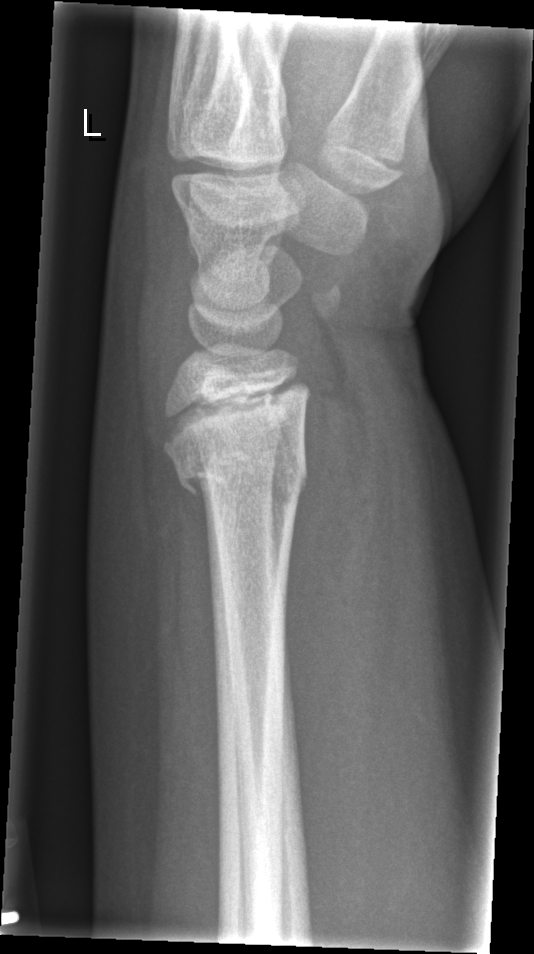
Lateral view; left wrist plain film; 11-year-old female
Bounding boxes in image-pixel xyxy. Positive pronator fat-pad sign: (left=283, top=386, right=386, bottom=754). Fx identified at (left=165, top=442, right=309, bottom=512).